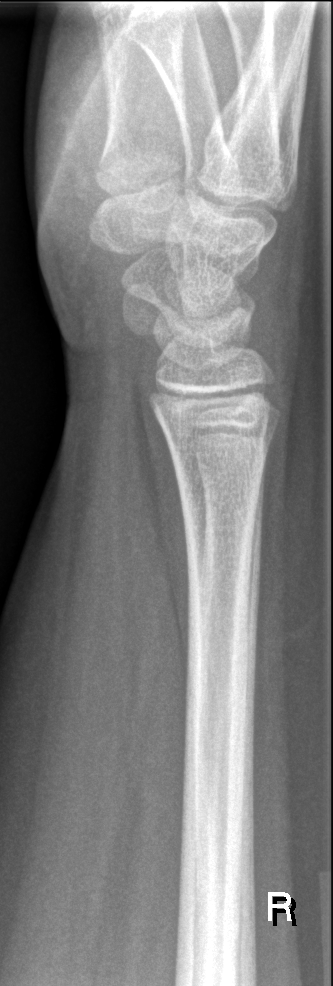
Lateral projection | right plain radiograph of the wrist | age 9.6 y, girl —
Fracture: none labeled